R wrist X-ray, lateral, pediatric patient (boy, age 14.4):

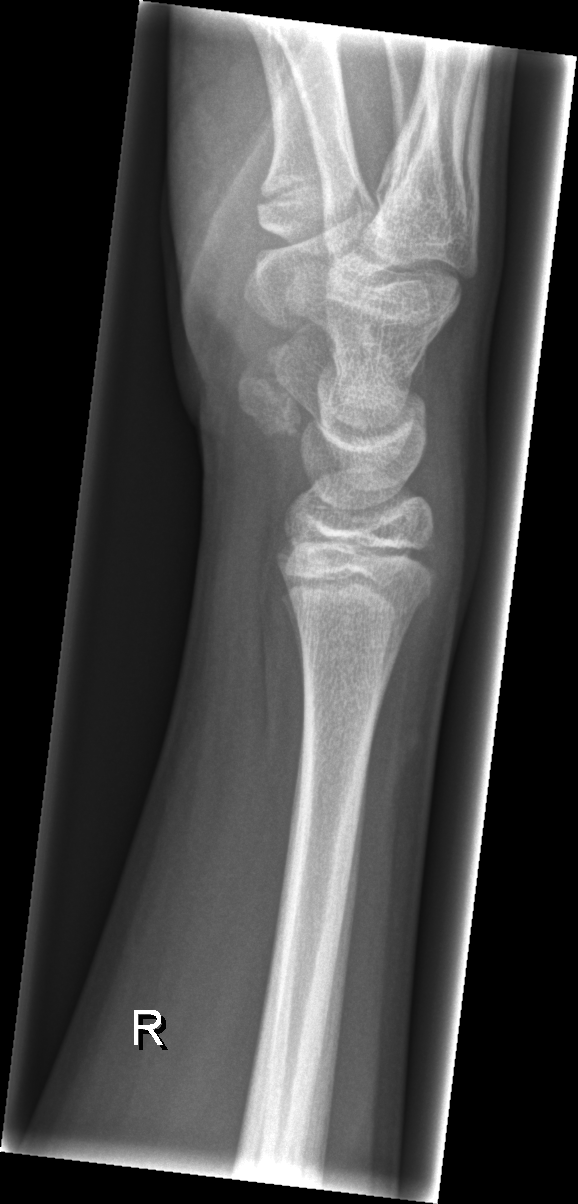 Boxes as x1,y1,x2,y2 (top-left / bottom-right, pixel units). One fracture at bbox(288, 581, 436, 631). AO code 23r-M/2.1.